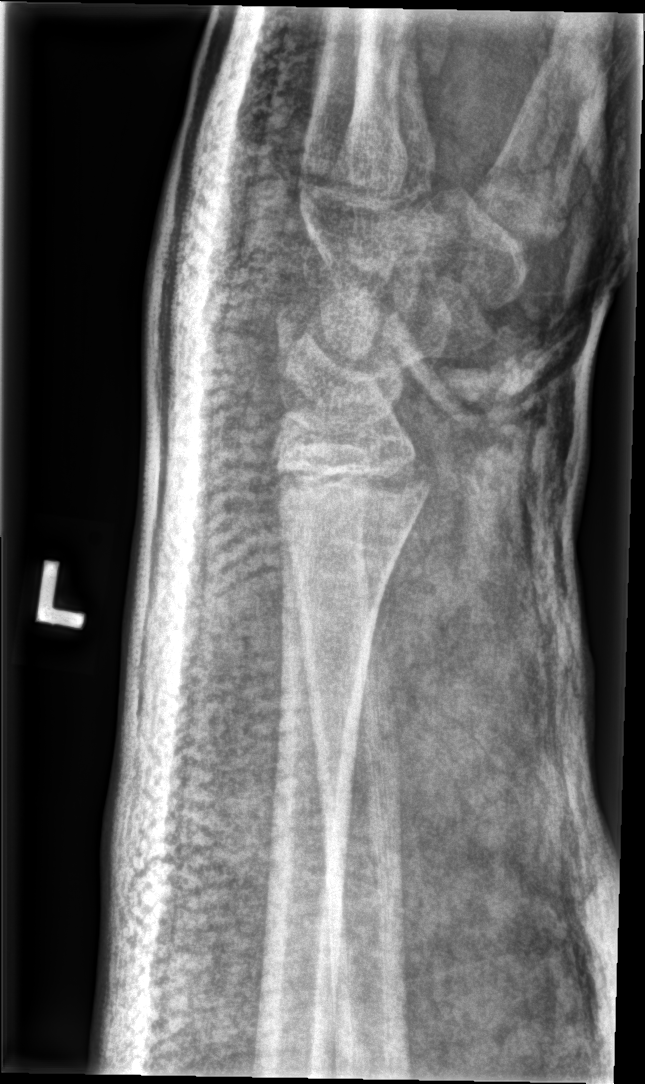
Lat view · left wrist radiograph · cast present:
{
  "ao": "23r-E/2.1; 23u-E/7",
  "fracture": "264,445,439,518"
}